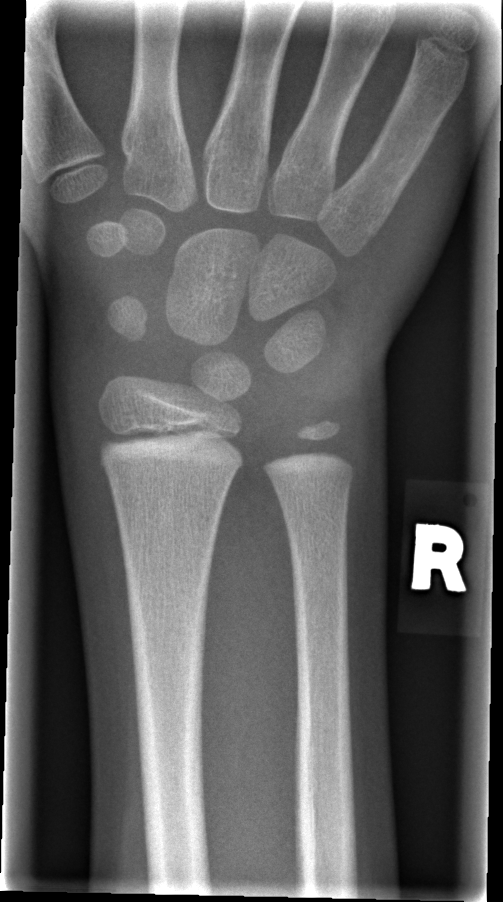
AP view; R plain radiograph of the wrist; 7.5-year-old male; initial study; acquired on Siemens —
FINDINGS — Fracture: none labeled.